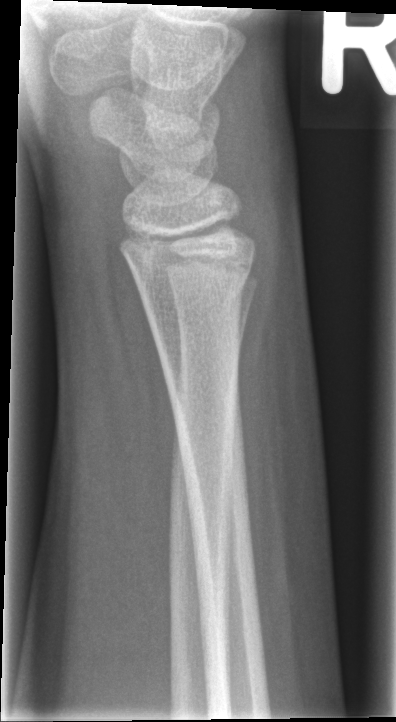

Lat view; Rt wrist plain film; 396 x 722 px —
{
  "_coords": "boxes as x1,y1,x2,y2 (top-left / bottom-right, pixel units)",
  "ao": "23r-M/2.1",
  "fracture": "1 @ bbox(128, 264, 257, 319)"
}